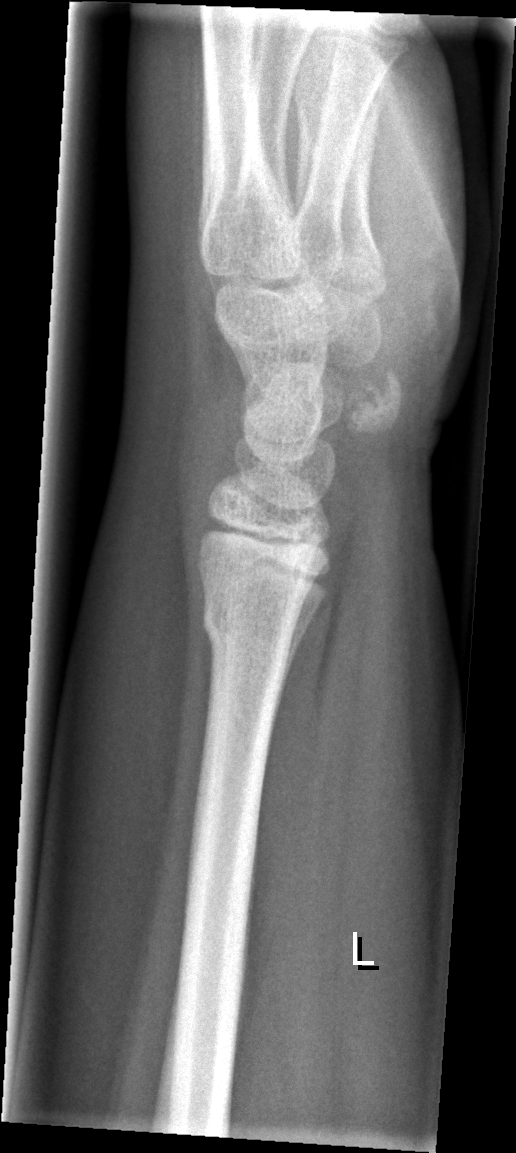
Lateral view; left wrist XR; presentation radiograph —
One fracture at [x1=201, y1=594, x2=300, y2=657].
AO/OTA classification: 23r-M/2.1.